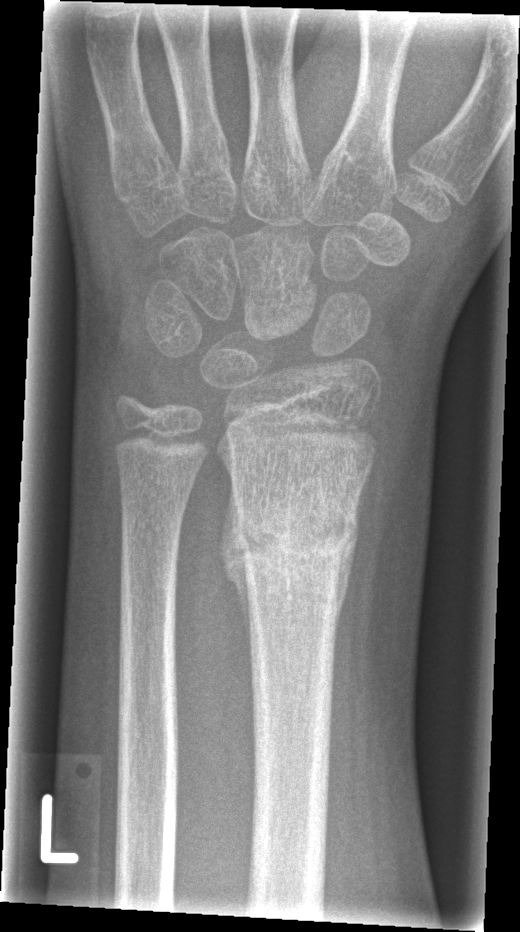 L wrist radiograph; AP; follow-up; 74.9 mm image width —
Fracture: (229, 491, 362, 584)
AO code: 23r-M/2.1
Periosteal thickening: 2 @ (219, 479, 251, 671), (335, 475, 368, 633)